Right wrist plain film | lateral | 4.2y M | presentation radiograph | Siemens — 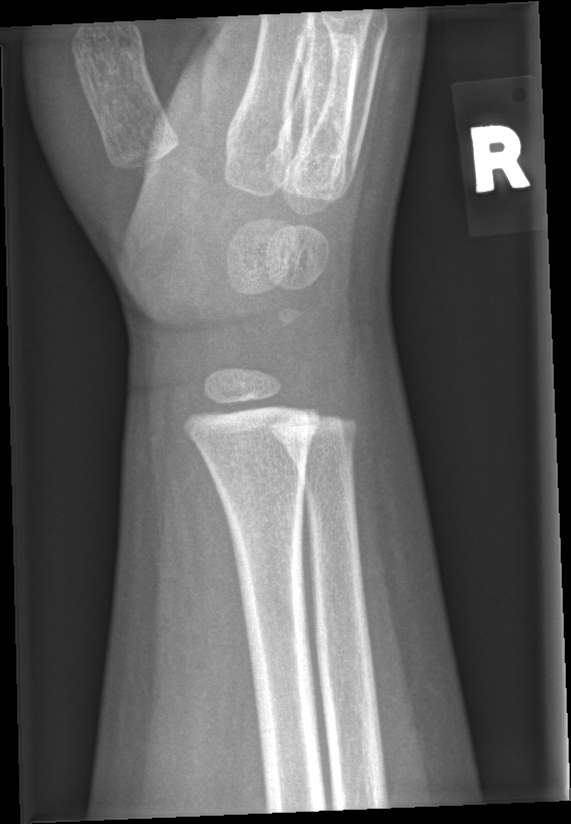 No fracture labeled.